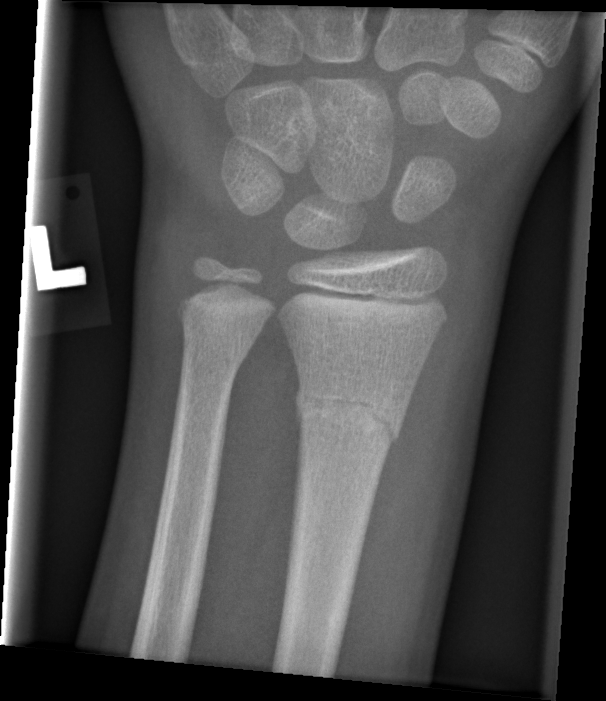 Frontal · L wrist plain film · female, 8.2 yo —
(boxes as x1,y1,x2,y2 (top-left / bottom-right, pixel units))
AO classification: 23r-M/3.1; 23u-M/2.1
bone fracture: 284 379 414 452 | 172 297 265 378